Lateral view, R wrist radiograph, 4.5-year-old boy, 393 x 1324 px

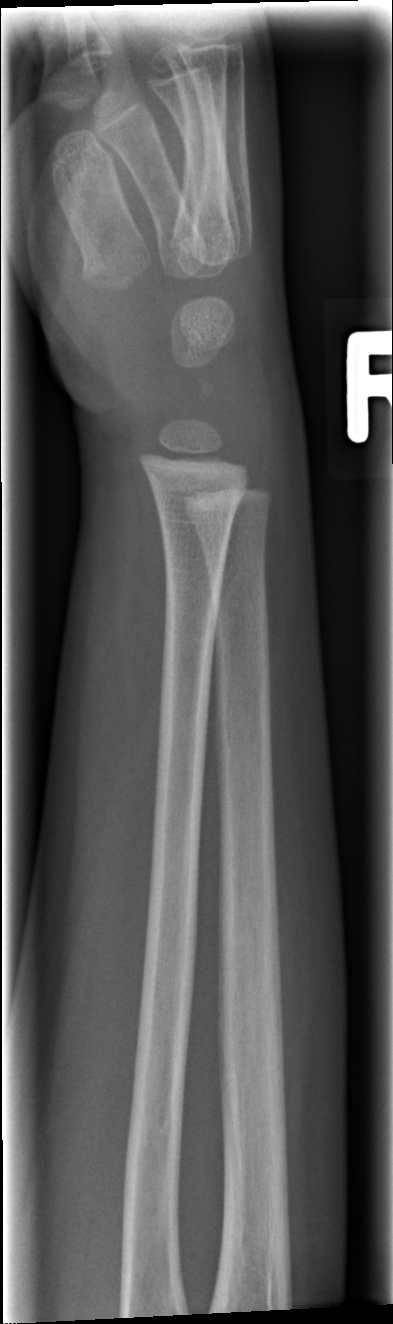

Fracture: none labeled.